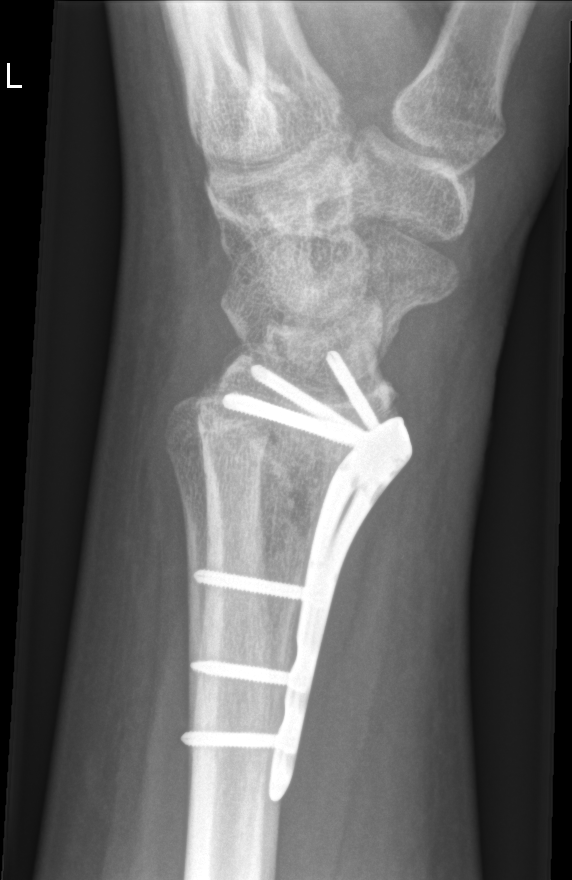 Lateral, left wrist plain film —
  fracture: 1 @ (193, 365, 405, 547)
  metal: 1 @ (183, 343, 414, 807)